Lat projection; right wrist pediatric wrist radiograph; age 13.3 y, boy; follow-up.

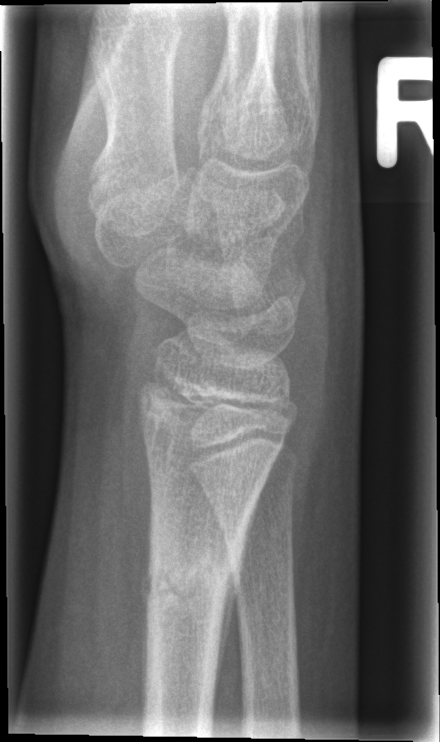 - One Fx at [x1=134, y1=546, x2=245, y2=616].
- Two periosteal new bone at [x1=212, y1=480, x2=265, y2=717]; [x1=139, y1=505, x2=157, y2=711].